Lateral | L wrist plain film | imaged through cast | detector: Siemens | 691 by 1118 pixels:
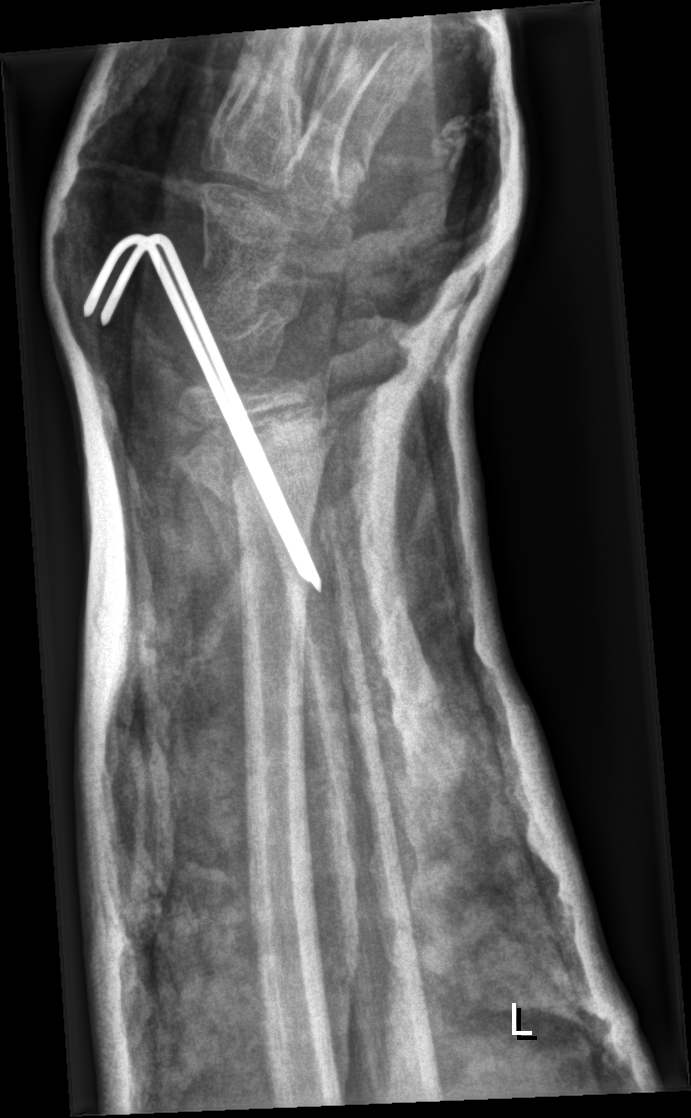

FINDINGS — (coordinates are [x1, y1, x2, y2] in image pixels) Hardware: <83,233>-<321,592>. Fx: <168,396>-<341,518>.